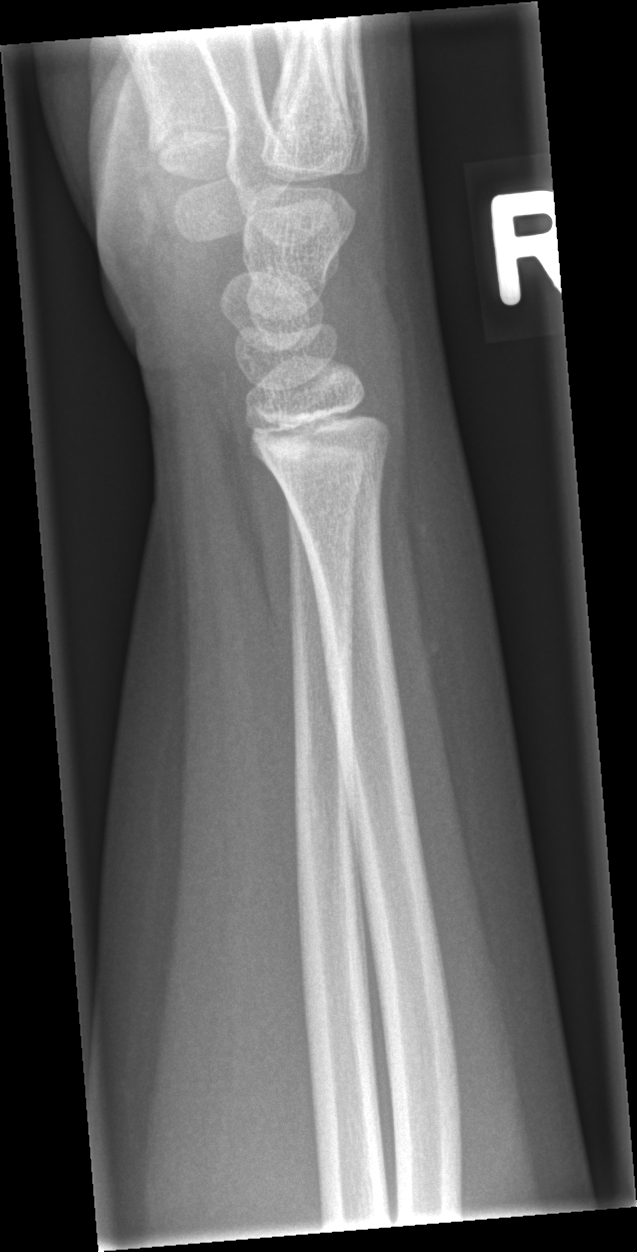
Lat view; Rt pediatric wrist radiograph; index exam —
bone fracture = none labeled